Rt wrist XR | lateral projection | Siemens:

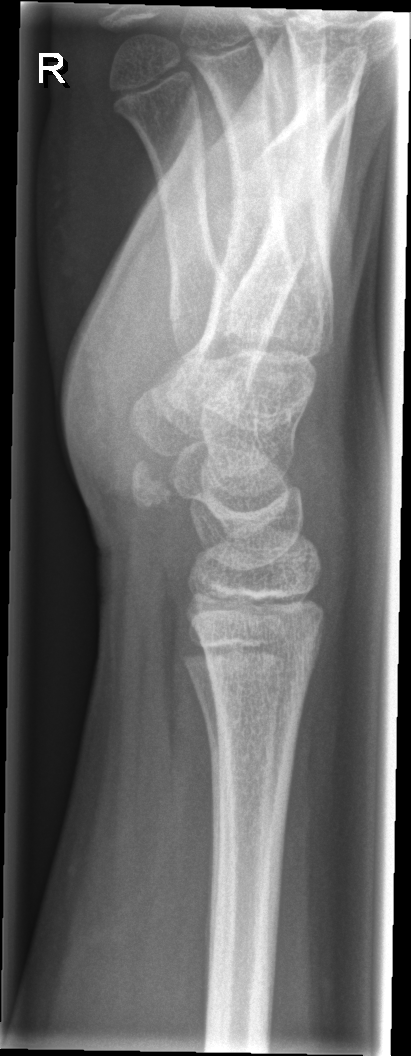 {
  "fracture": "none labeled"
}